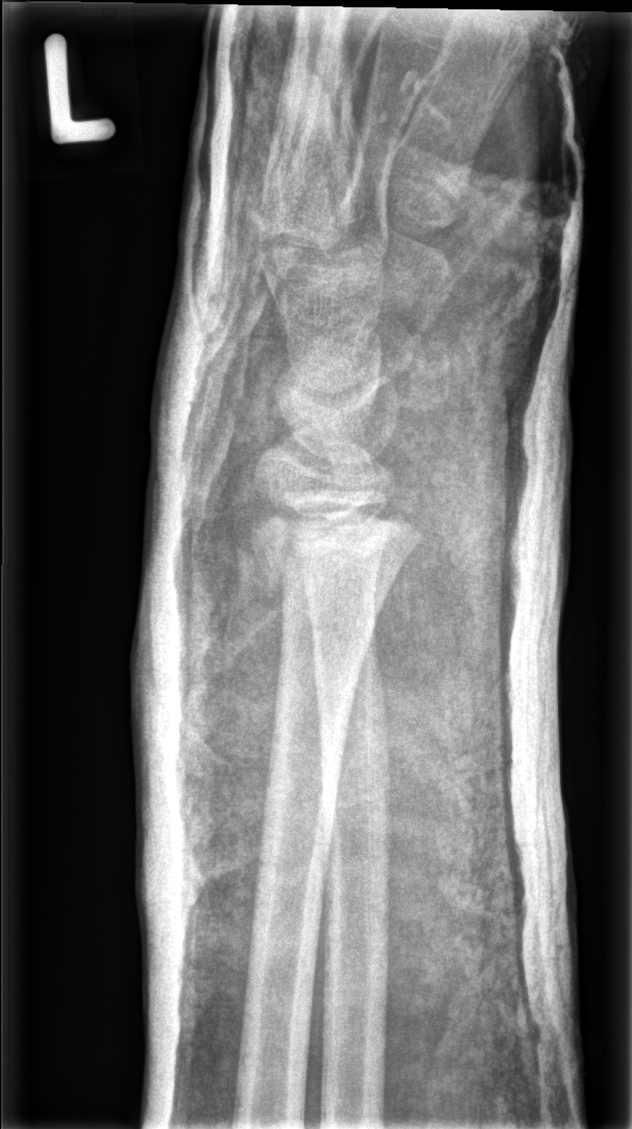 L wrist XR, lat projection:
Q: AO code?
A: AO code 23r-E/2.1; 23u-E/7
Q: Locate any fractures.
A: Bone fracture: [248, 482, 426, 597]